Lateral | left wrist radiograph | cast present | 952 x 1266 px.
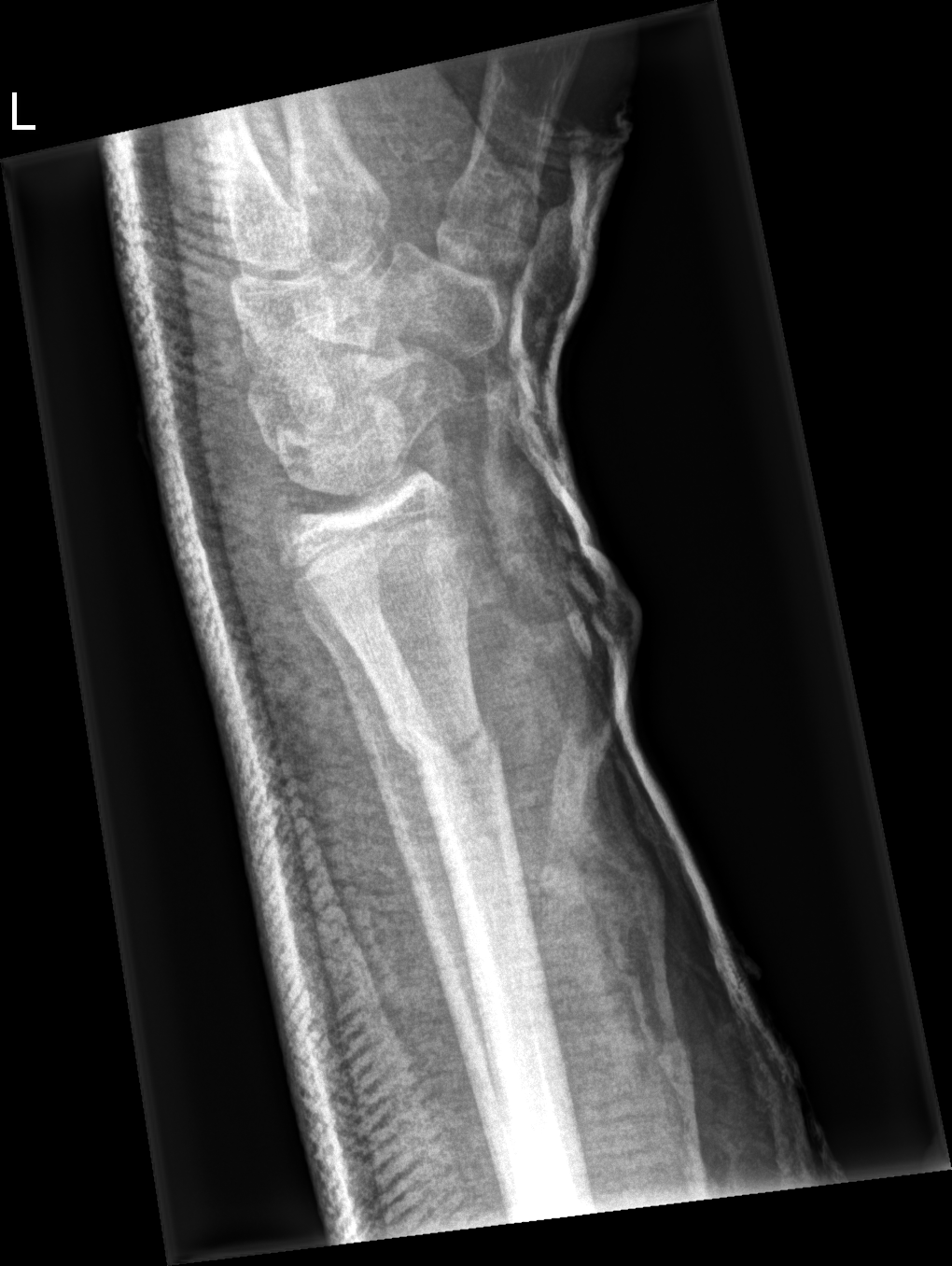
{"fracture": "1 @ [x1=385, y1=690, x2=504, y2=796]"}